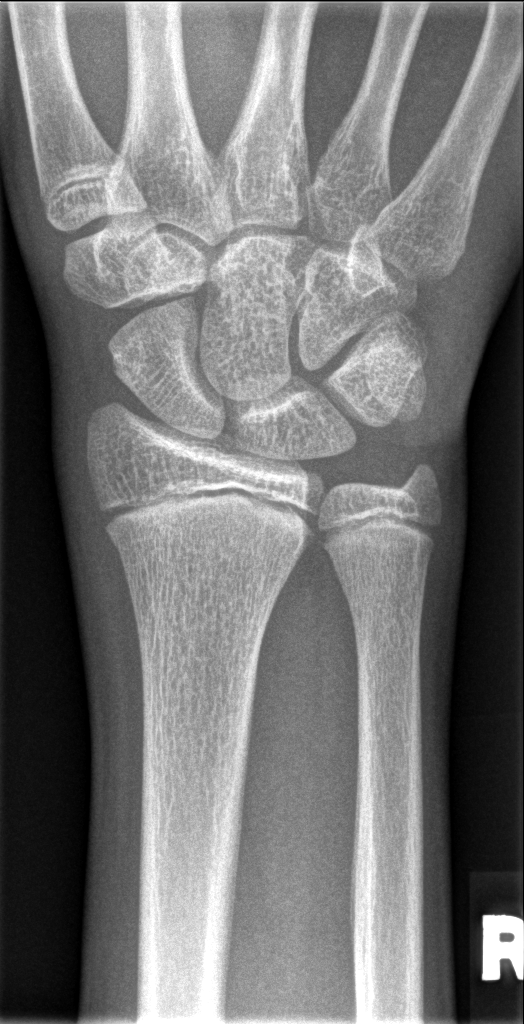
Rt wrist XR; AP view —
{"fracture": "present but not clearly seen in this view"}